Right wrist plain film; lateral; initial study; image 56.7 mm wide. 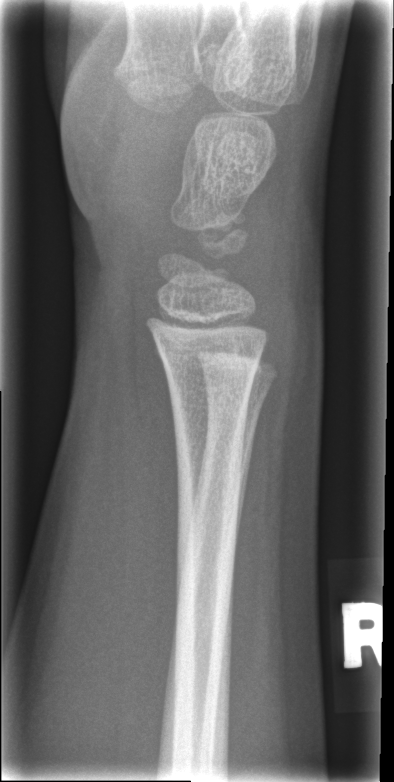
Fx: none labeled